Rt wrist X-ray · PA/AP view · initial study · acquired on Siemens — 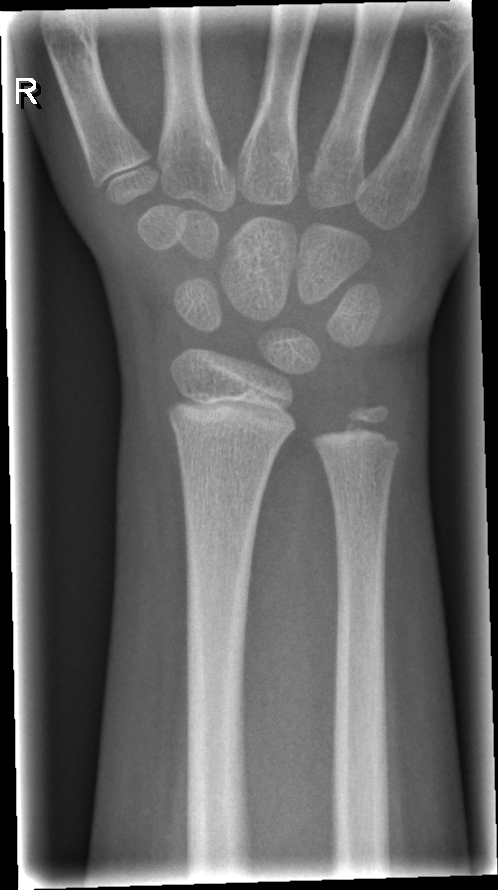

  fracture: none labeled